Lateral projection | Lt pediatric wrist radiograph | 12.5y M | imaged through cast | acquired on Siemens —
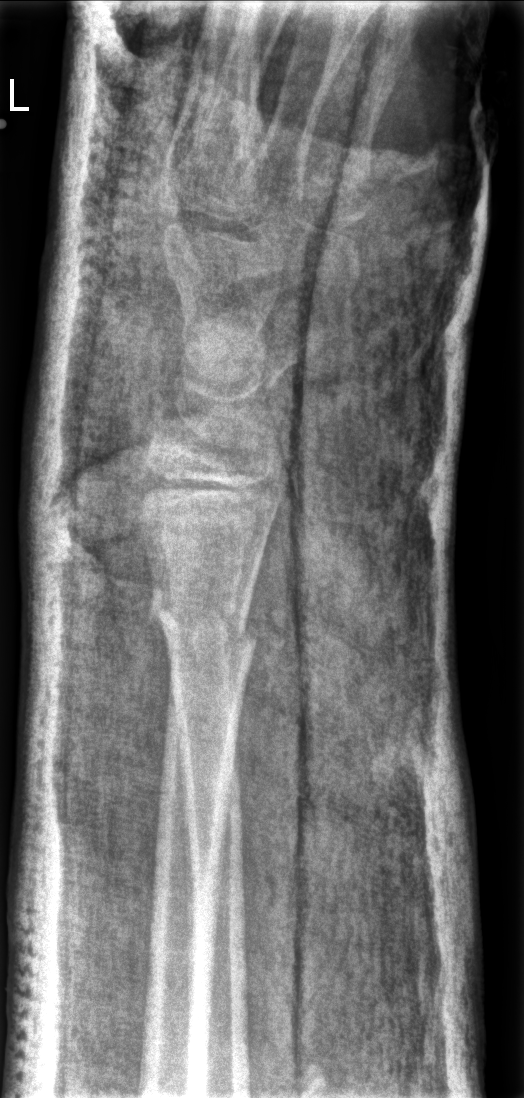
# coordinates are [x1, y1, x2, y2] in image pixels
fracture: 1 @ [149, 597, 262, 665]